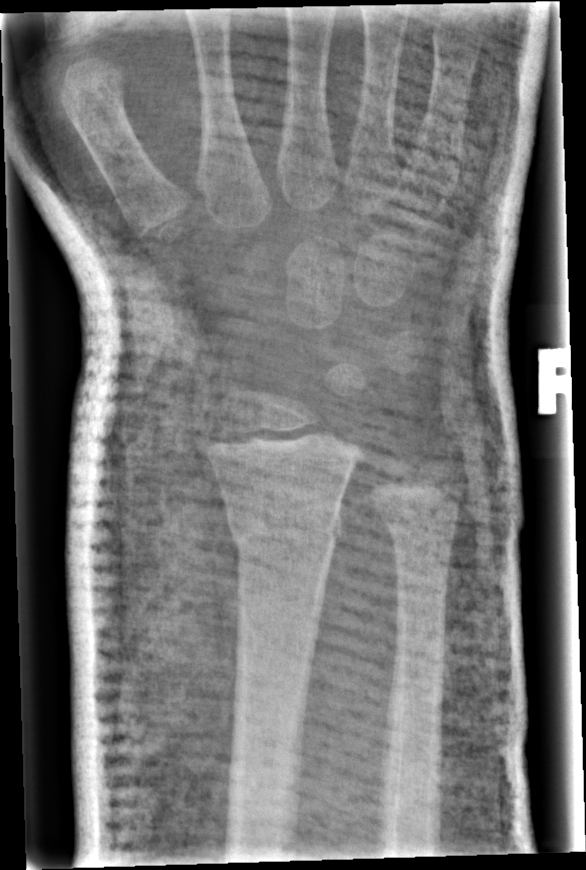
Right wrist X-ray, frontal, cast present, image width 84.4 mm —
Boxes as x1,y1,x2,y2 (top-left / bottom-right, pixel units).
Fx: (224, 502, 345, 560); (383, 509, 462, 556).
AO/OTA classification: 23r-M/3.1; 23u-M/2.1.